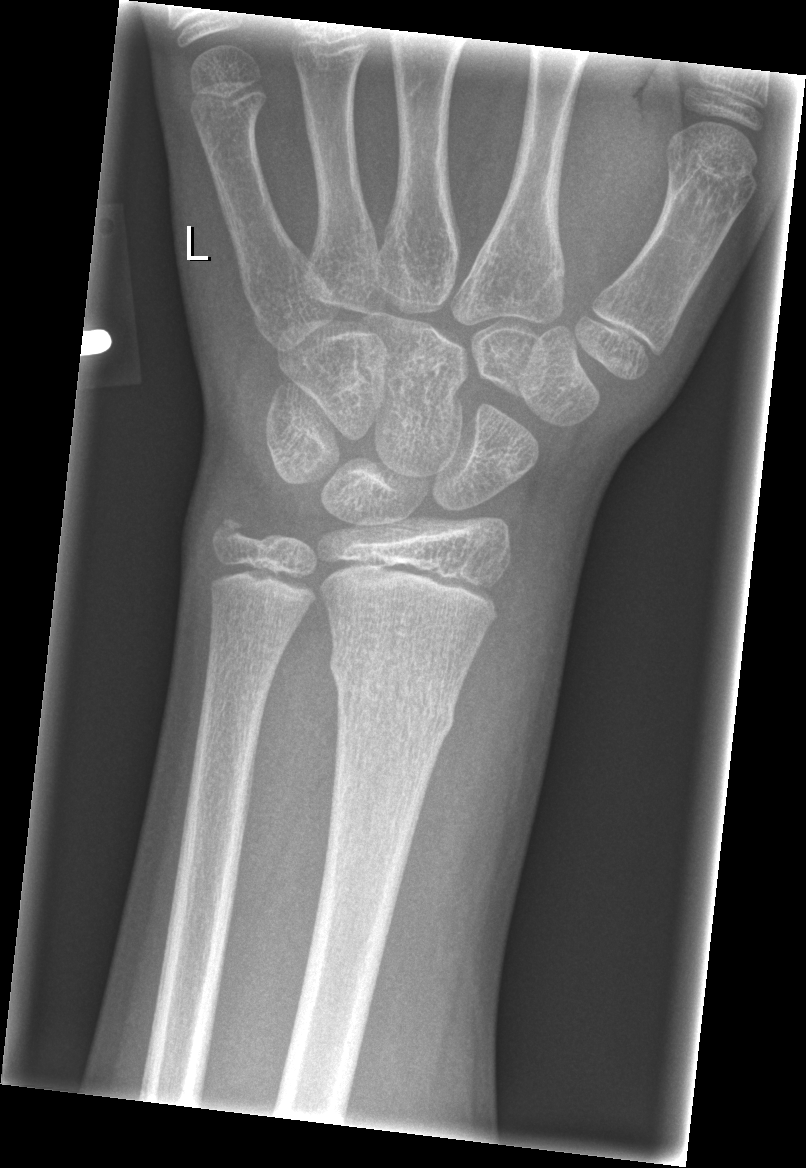

PA | left wrist radiograph:
(boxes as x1,y1,x2,y2 (top-left / bottom-right, pixel units))
bone fracture = 326,645,458,743
  203,501,264,567
AO code = 23r-M/2.1; 23u-E/7